Left wrist XR · lat view · 10.9y M · presentation radiograph. 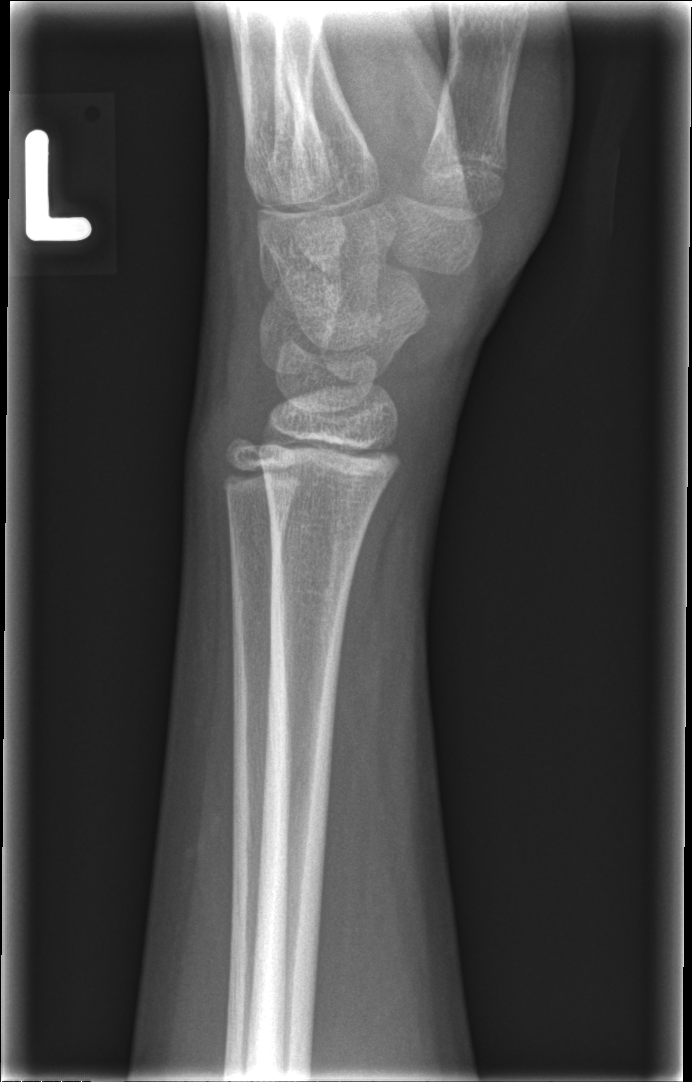

FINDINGS — No fracture labeled.